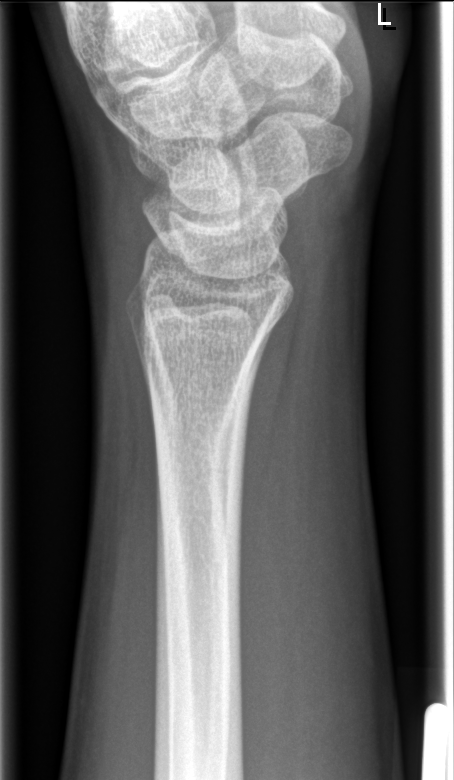 Lateral projection, left wrist radiograph, detector: Siemens, 65.4 mm image width:
FINDINGS: Fx: none.